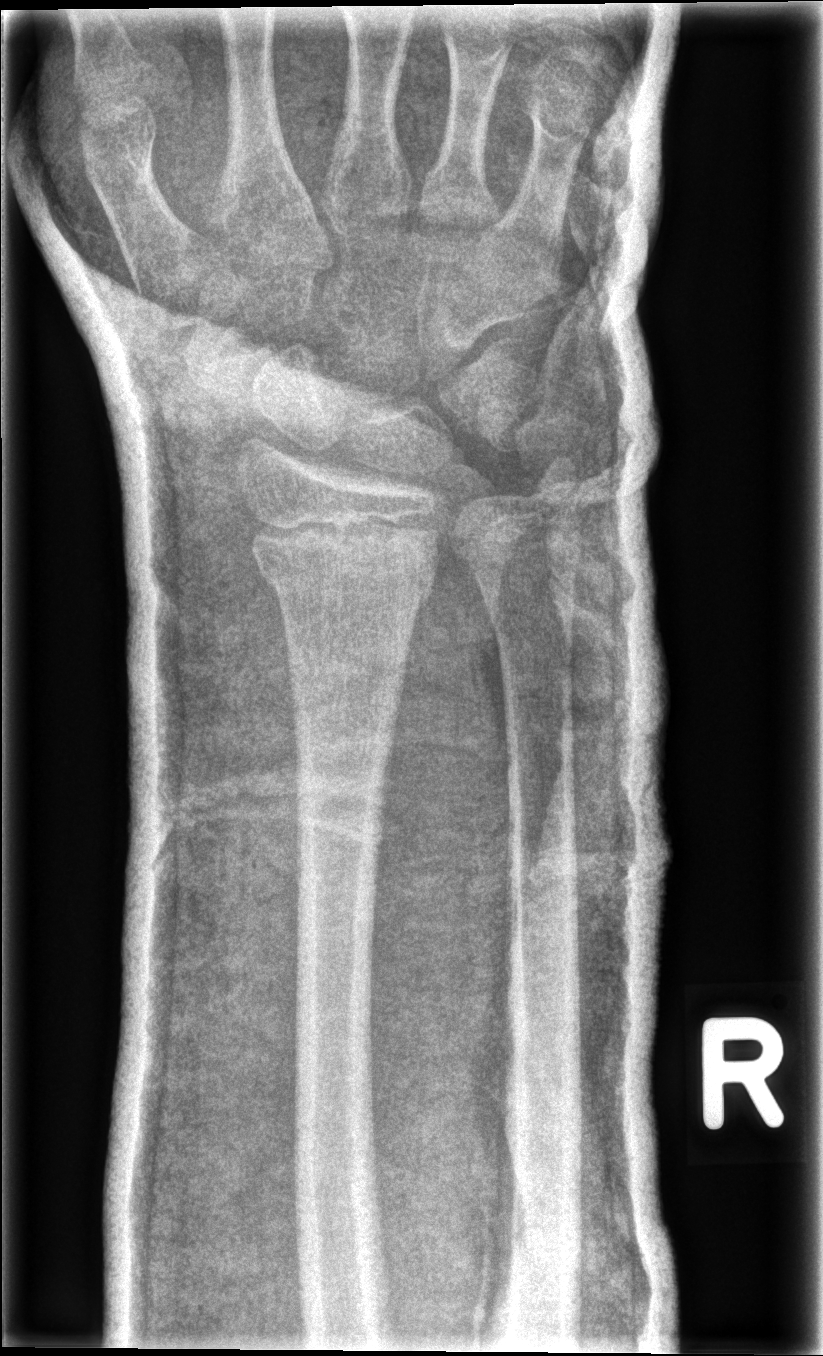

Right wrist pediatric wrist radiograph; posteroanterior projection; boy, 14.3 yo; 823 x 1356 px —
Fracture — <244,515>-<442,613>.